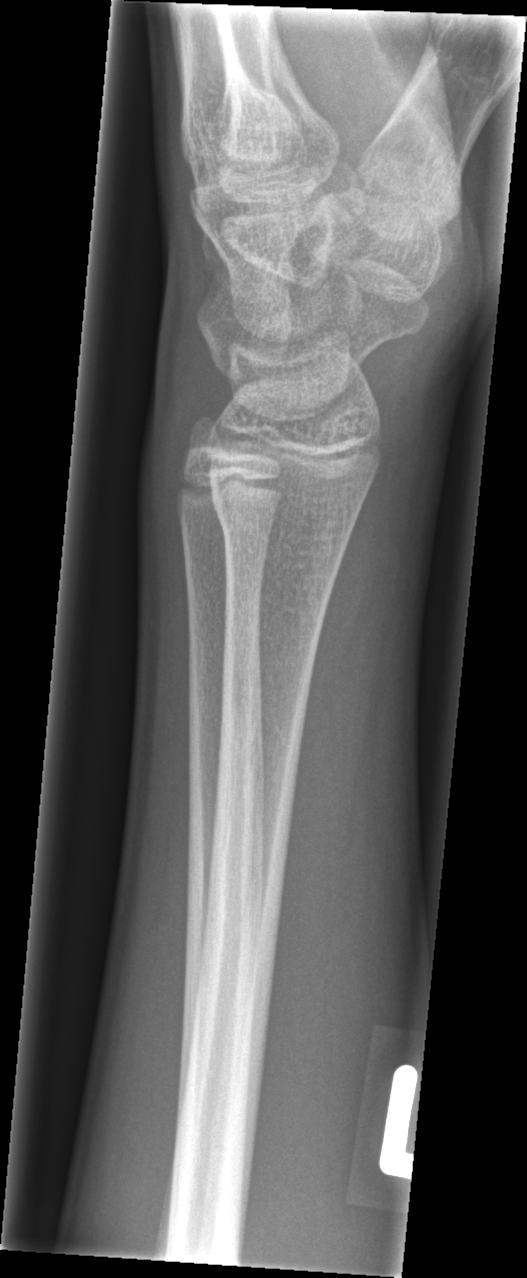
Lateral view; wrist radiograph; 15.7-year-old boy; initial study; 75.9 mm image width; 527x1278 —
- Boxes as x1,y1,x2,y2 (top-left / bottom-right, pixel units).
- Bone fracture: <209,481>-<361,555>.